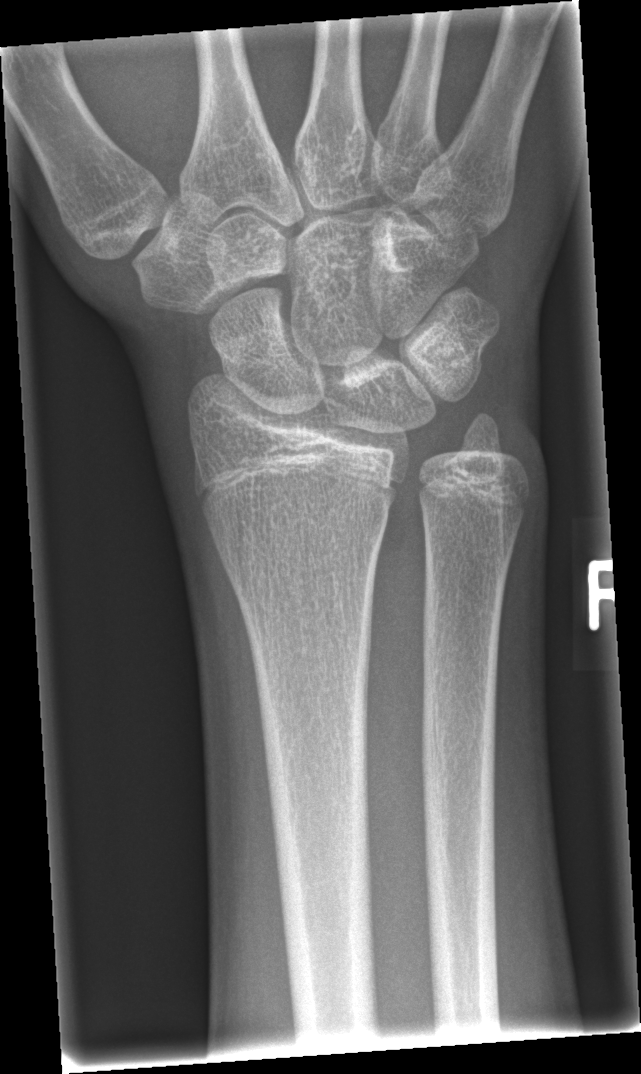

Frontal view, Rt wrist X-ray, initial study:
Findings: No Fx annotated.